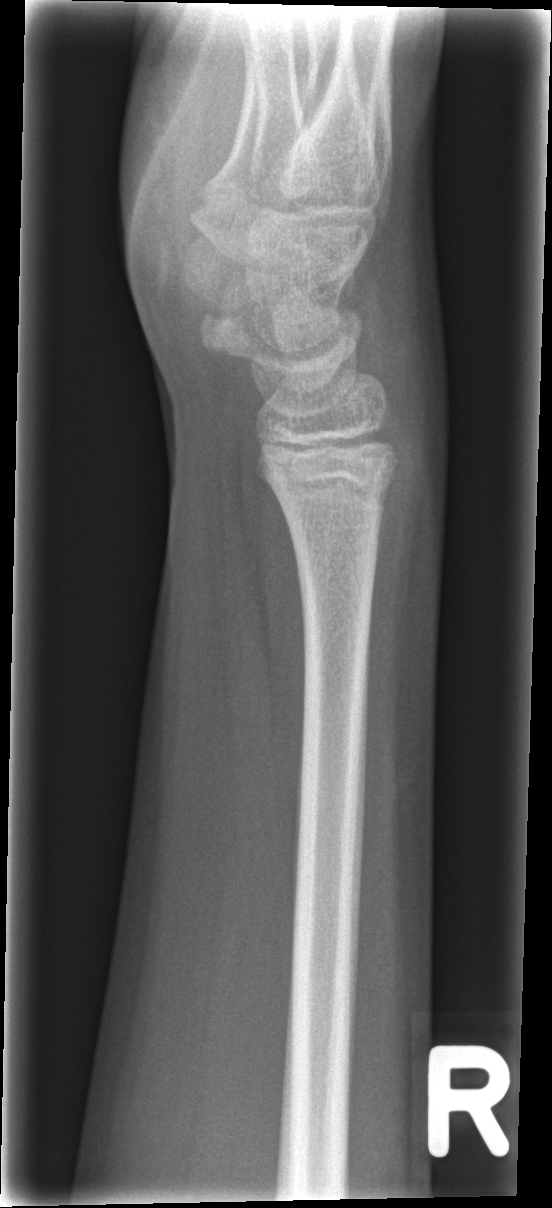

Lat view | right wrist XR | pediatric patient (boy, age 13.8) | diagnosis uncertain | image 79.5 mm wide
Findings: No fracture labeled.